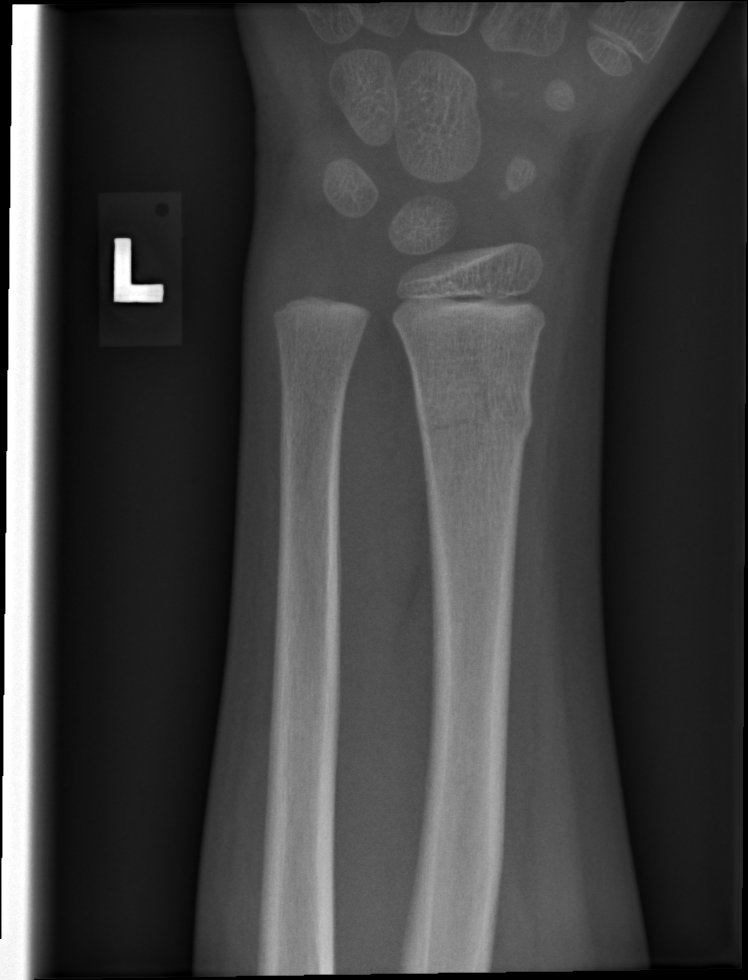 L wrist XR, posteroanterior view, 7.8y M, image size 748x980 —
(pixel coordinates, top-left origin, xyxy)
fracture = (left=411, top=382, right=537, bottom=441)
AO/OTA = 23r-M/2.1